R wrist XR; lateral view; boy, 10.2 yo; subsequent exam —

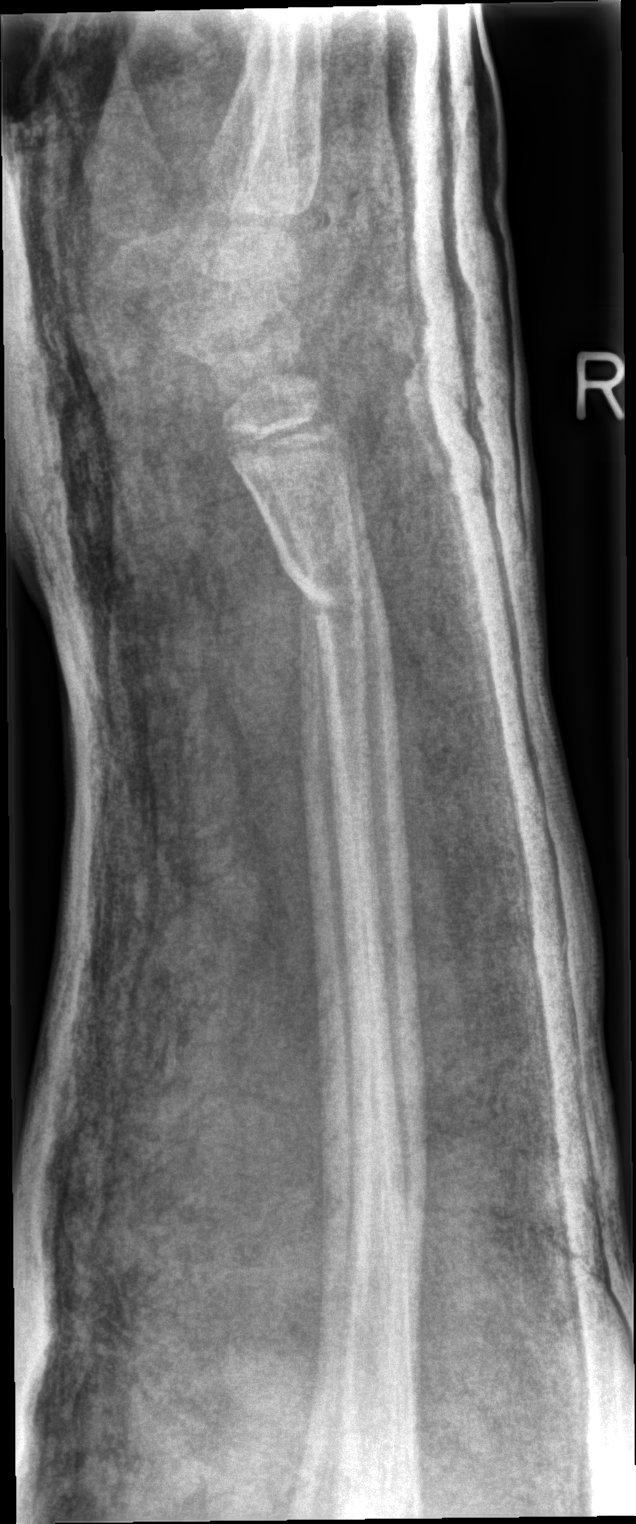

AO code: 23-M/2.1
Fx: 1 @ (284, 560, 392, 635)